L wrist XR; lateral view; 8.9y F — 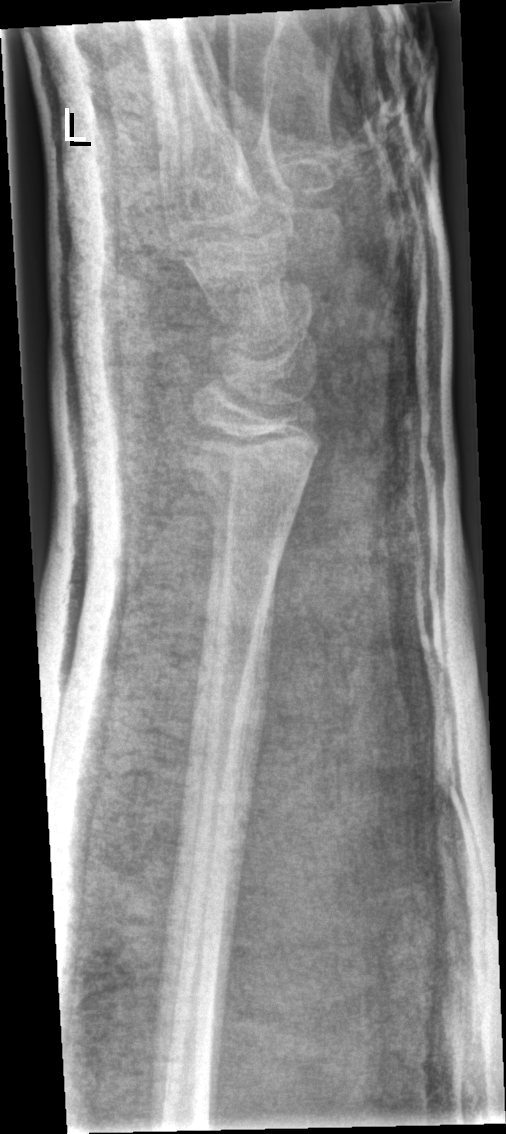

(coordinates are [x1, y1, x2, y2] in image pixels)
AO/OTA = 23r-M/3.1
Fracture = 1 @ <174,417>-<321,544>